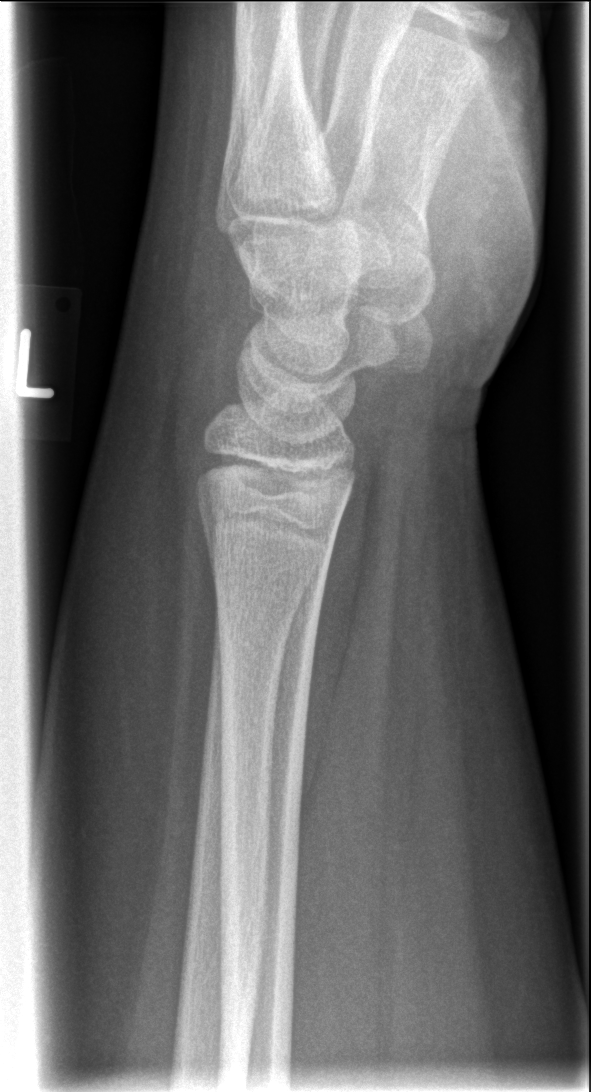
L wrist plain film · lat view
FINDINGS: No fracture bounding box.